Lateral projection · right plain radiograph of the wrist

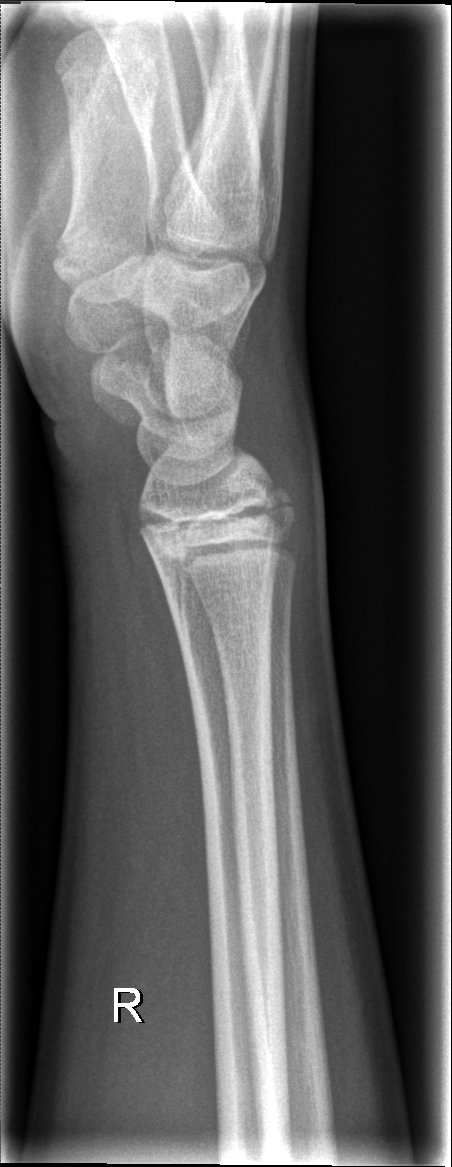
{"_coords": "boxes as x1,y1,x2,y2 (top-left / bottom-right, pixel units)", "ao": "23u-E/7", "fracture": "1 @ 246 477 302 532"}